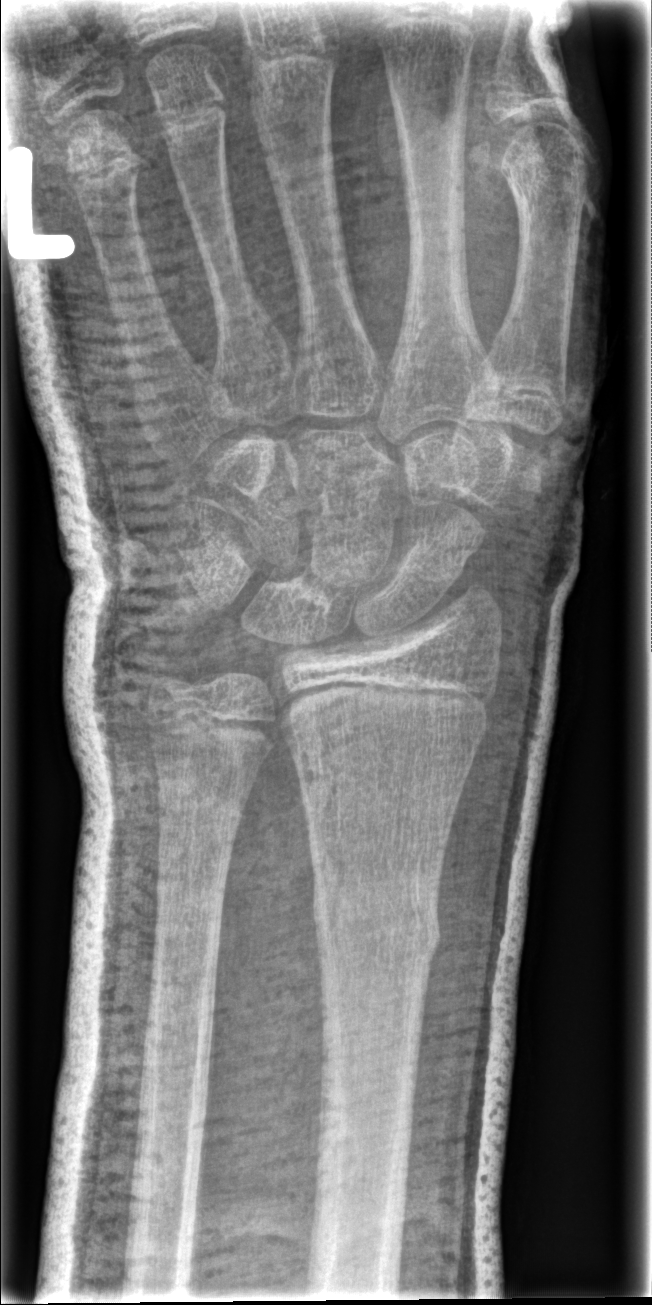

PA view · left wrist XR · 15y M
{"_coords": "coordinates are [x1, y1, x2, y2] in image pixels", "ao": "23-M/2.1", "fracture": "308,871,443,968; 154,780,247,837"}